Left plain radiograph of the wrist, 638 by 887 pixels 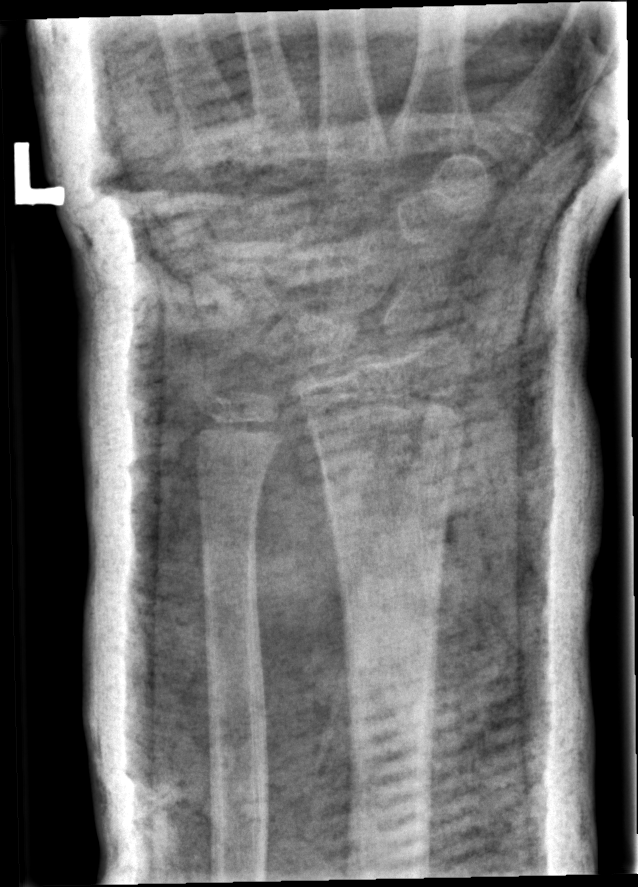 AO classification = 23r-M/2.1
Fx = present but not clearly seen in this view